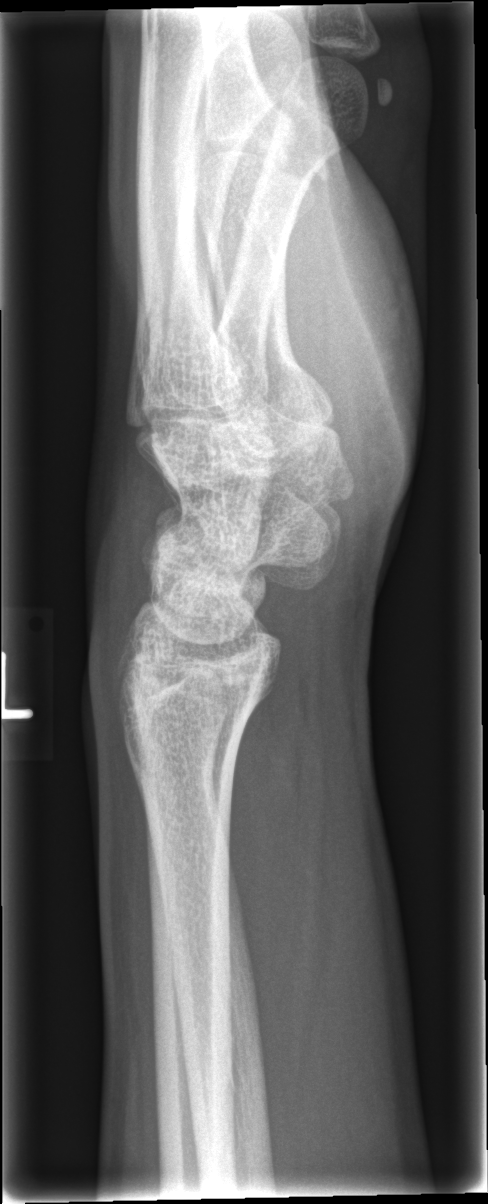 L wrist X-ray; lateral projection; 70.3 mm image width:
FINDINGS: No Fx annotated.